R wrist XR | posteroanterior view | age 8 y, female | image 95.3 mm wide | 662 x 1058 px:

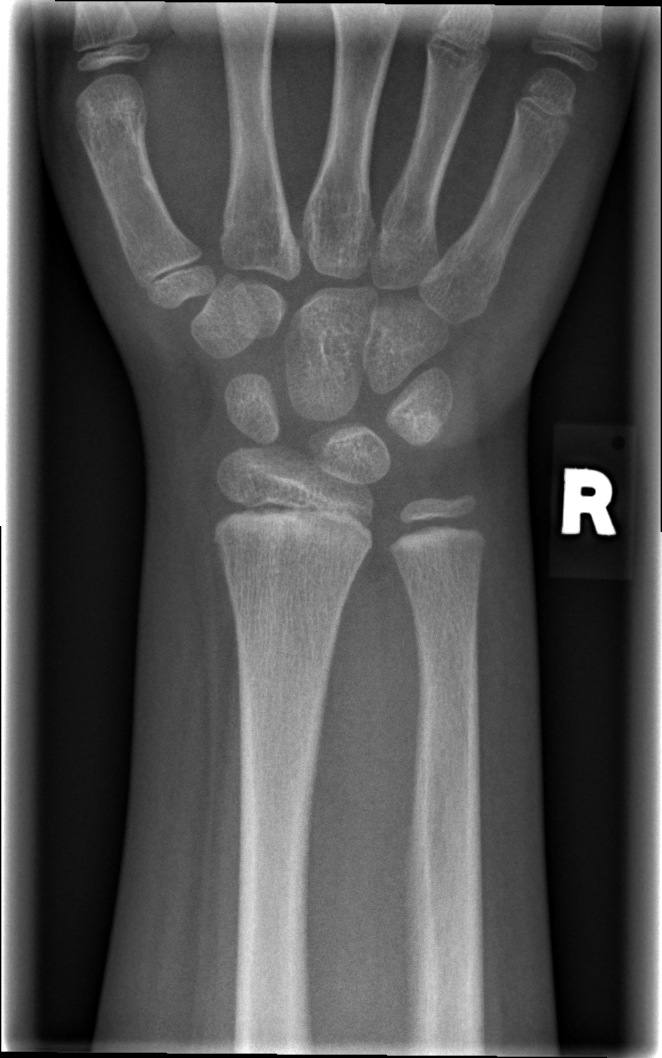
• No fracture labeled.